Lateral; left wrist X-ray; 377 by 724 pixels:
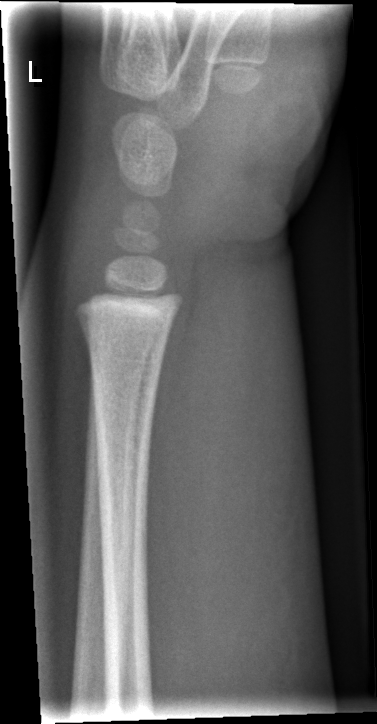 Q: Any fracture seen?
A: Fx: none